R wrist radiograph, lateral, follow-up study, Siemens, image width 75.7 mm —

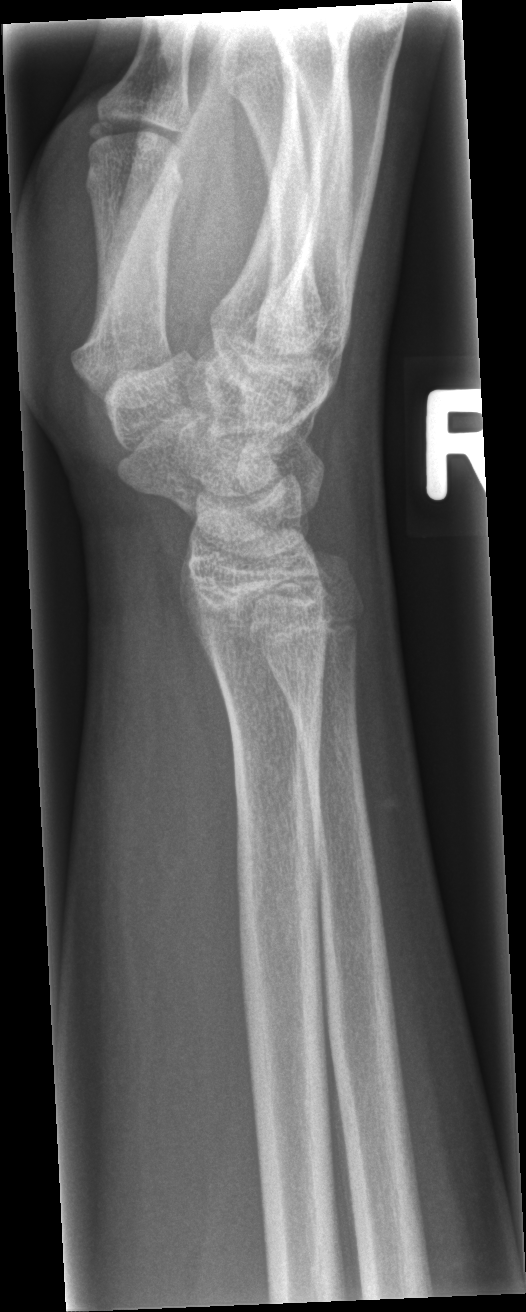 FINDINGS — No fracture annotation.